Left plain radiograph of the wrist; PA.
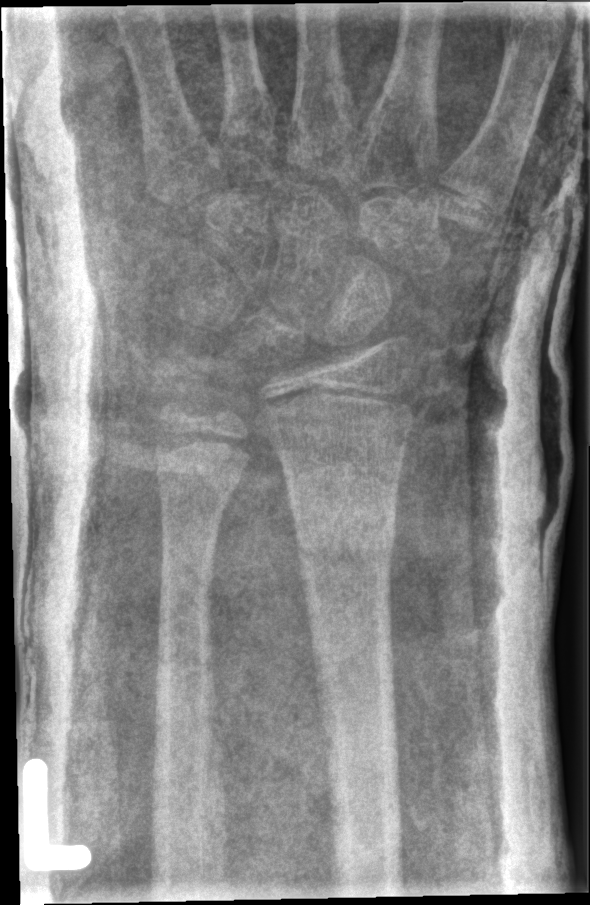 * Boxes as x1,y1,x2,y2 (top-left / bottom-right, pixel units).
* Fracture classified AO/OTA 23r-M/3.1; 23u-M/2.1.
* One Fx at 288,501,399,567.